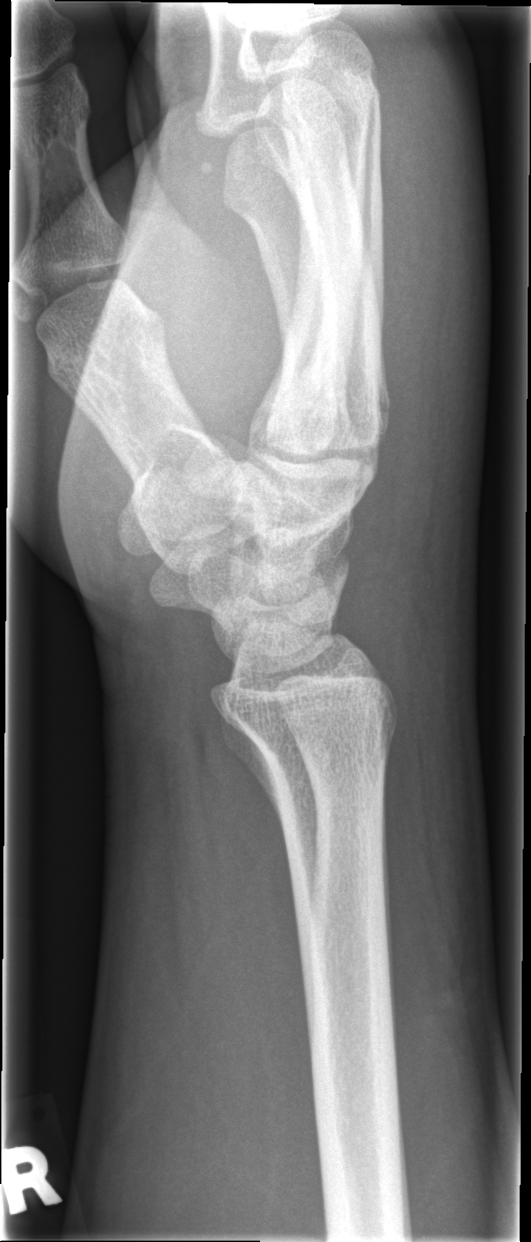 Rt plain radiograph of the wrist, lateral view, initial study, Siemens, 76.5 mm image width, 531 x 1242 px
Findings: Fracture: none labeled.